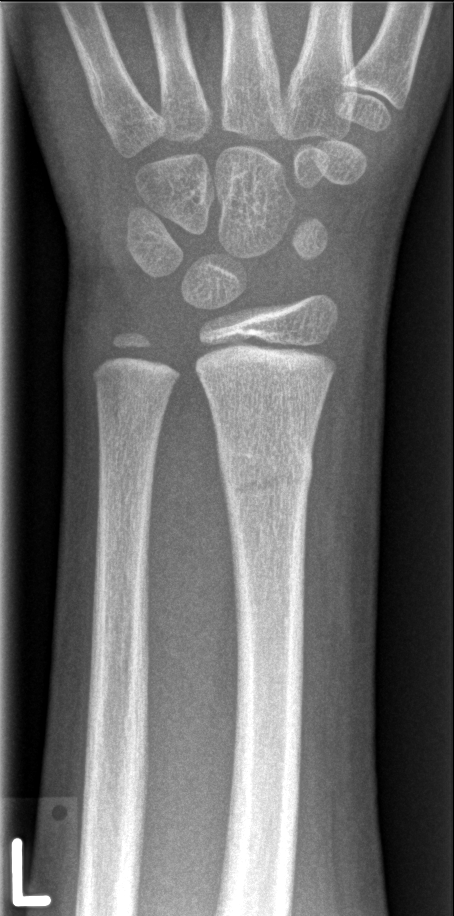
PA, left wrist plain radiograph of the wrist, age 9.2 y, boy —
AO/OTA = 23r-M/2.1
bone fracture = 1 @ (217, 432, 317, 509)